Posteroanterior projection, right wrist radiograph

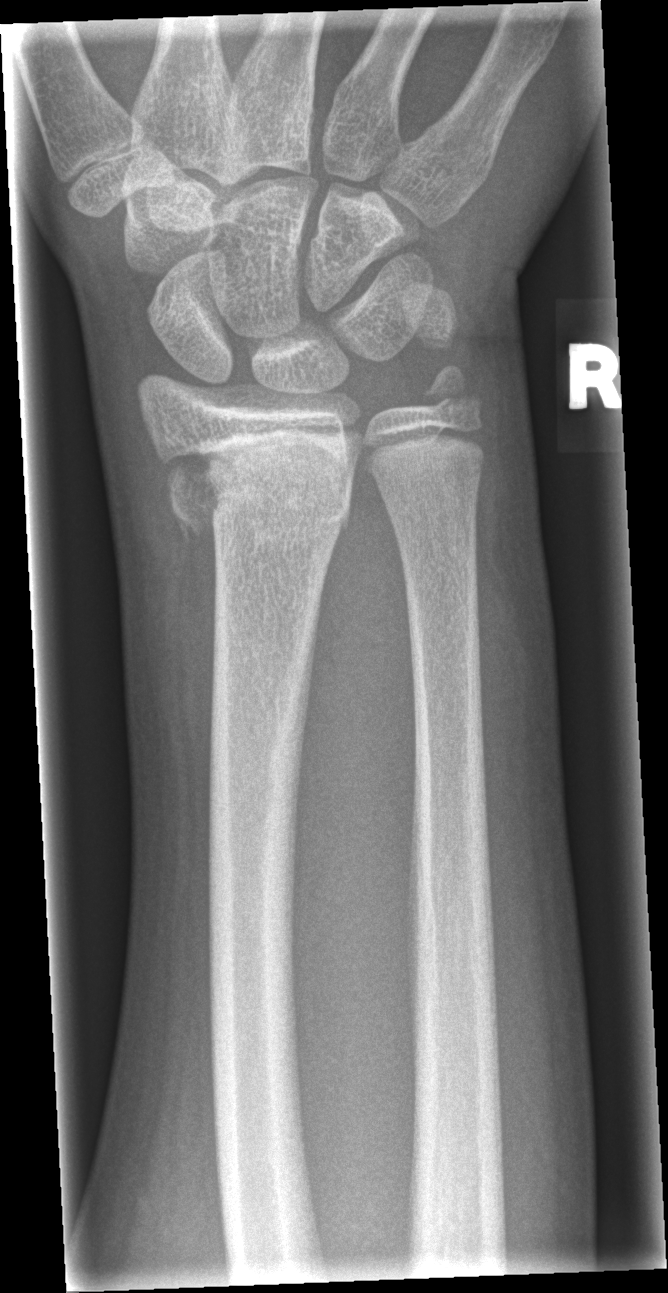 Q: What is the AO/OTA classification?
A: AO code 23r-E/2.1; 23u-E/7
Q: Locate any fractures.
A: Fracture identified at (147, 414, 357, 548) (416, 362, 484, 427)